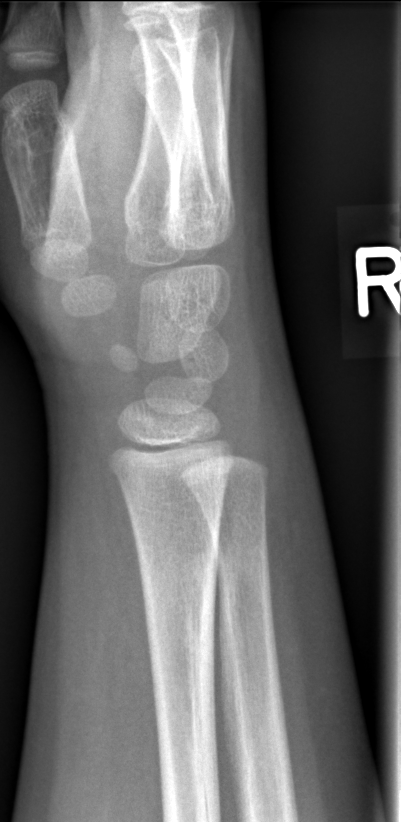
Rt wrist X-ray; lateral projection; age 4.7 y, female:
FINDINGS: (coordinates are [x1, y1, x2, y2] in image pixels) Fx: bbox(142, 544, 221, 720), bbox(217, 532, 274, 630).